Lateral view; Rt wrist X-ray; 12.7y M; 65.1 mm image width —
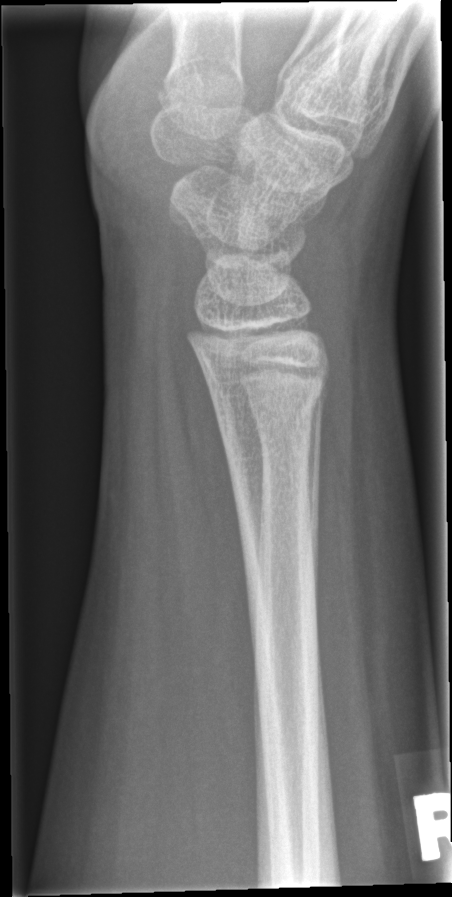
Findings: Fracture — [x1=208, y1=371, x2=330, y2=442].